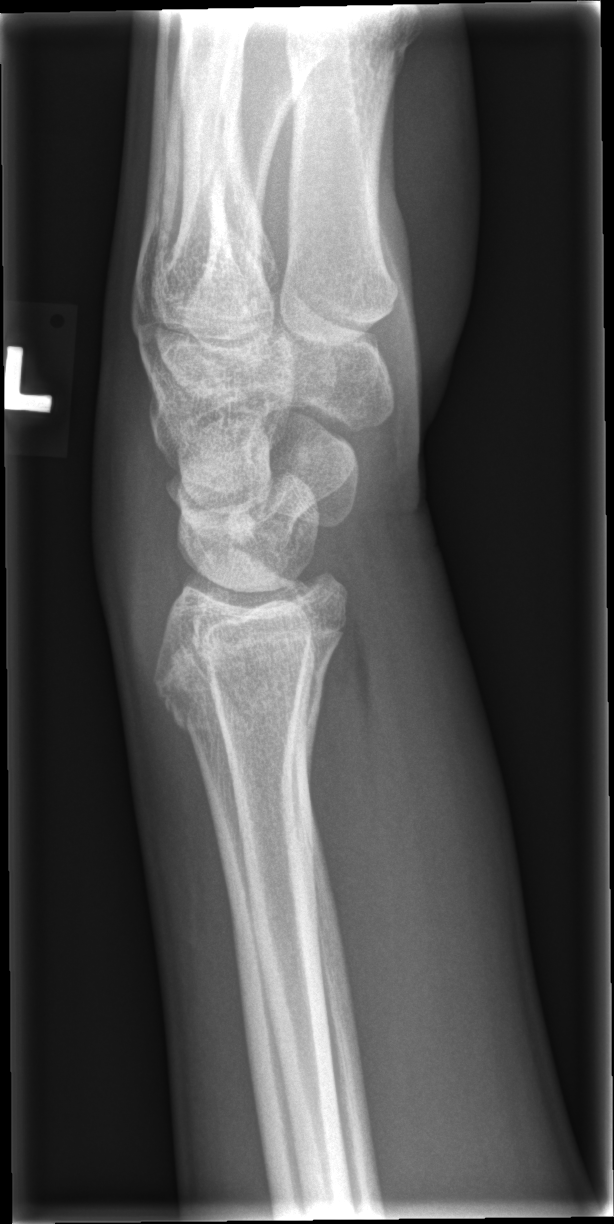 Lat projection, left wrist XR, pediatric patient (male, age 17)
* Two soft-tissue swelling at 311 584 514 1073 | 78 378 191 663.
* AO code 23r-M/3.1; 23u-E/7.
* Fracture — 153 647 339 742.